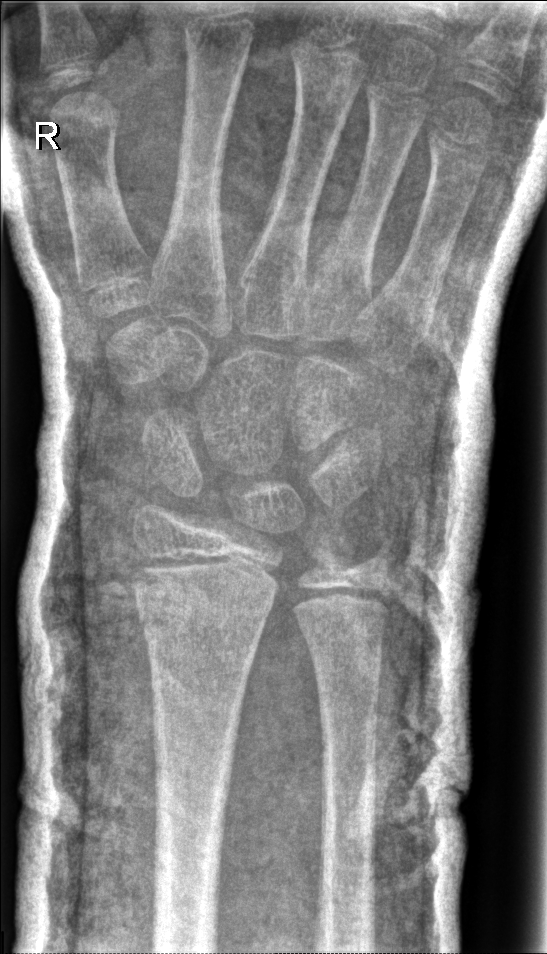
Right wrist plain radiograph of the wrist | posteroanterior projection | age 10.2 y, girl | in cast.
• Coordinates are [x1, y1, x2, y2] in image pixels.
• Fracture: [x1=132, y1=582, x2=276, y2=636] [x1=295, y1=611, x2=387, y2=656].
• AO/OTA classification: 23r-M/3.1; 23u-M/2.1.